Posteroanterior; R wrist X-ray; female, 12.2 yo; index exam —
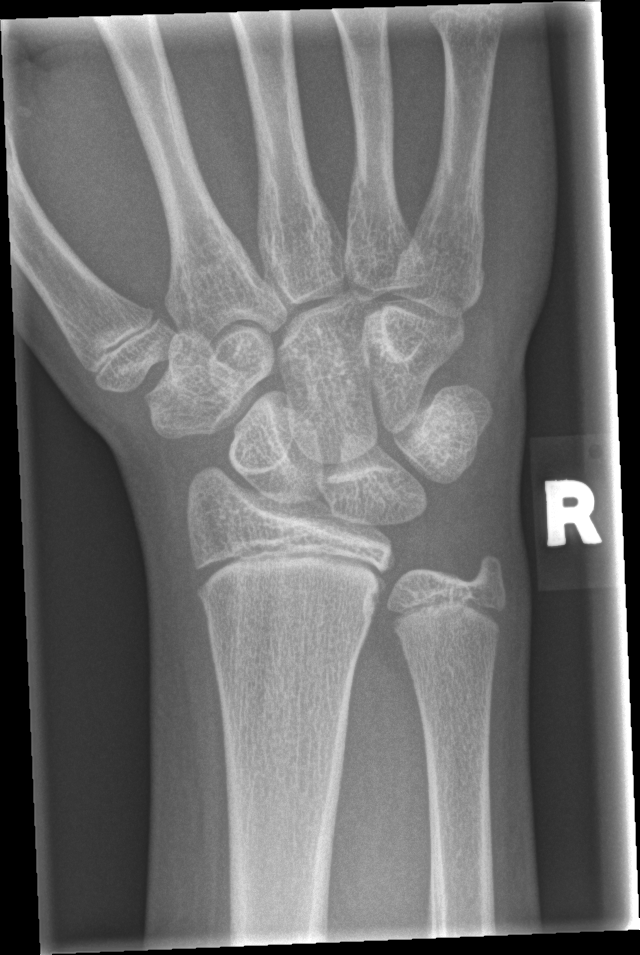 - No Fx annotated.